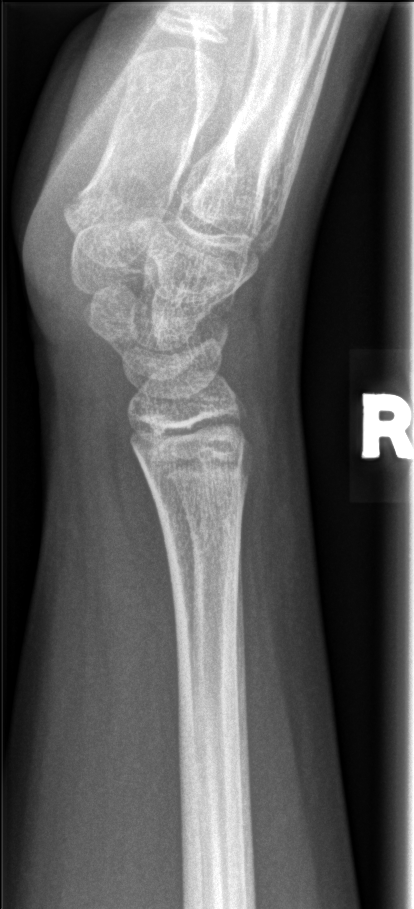
Lateral projection | right wrist plain film:
Fracture: none labeled